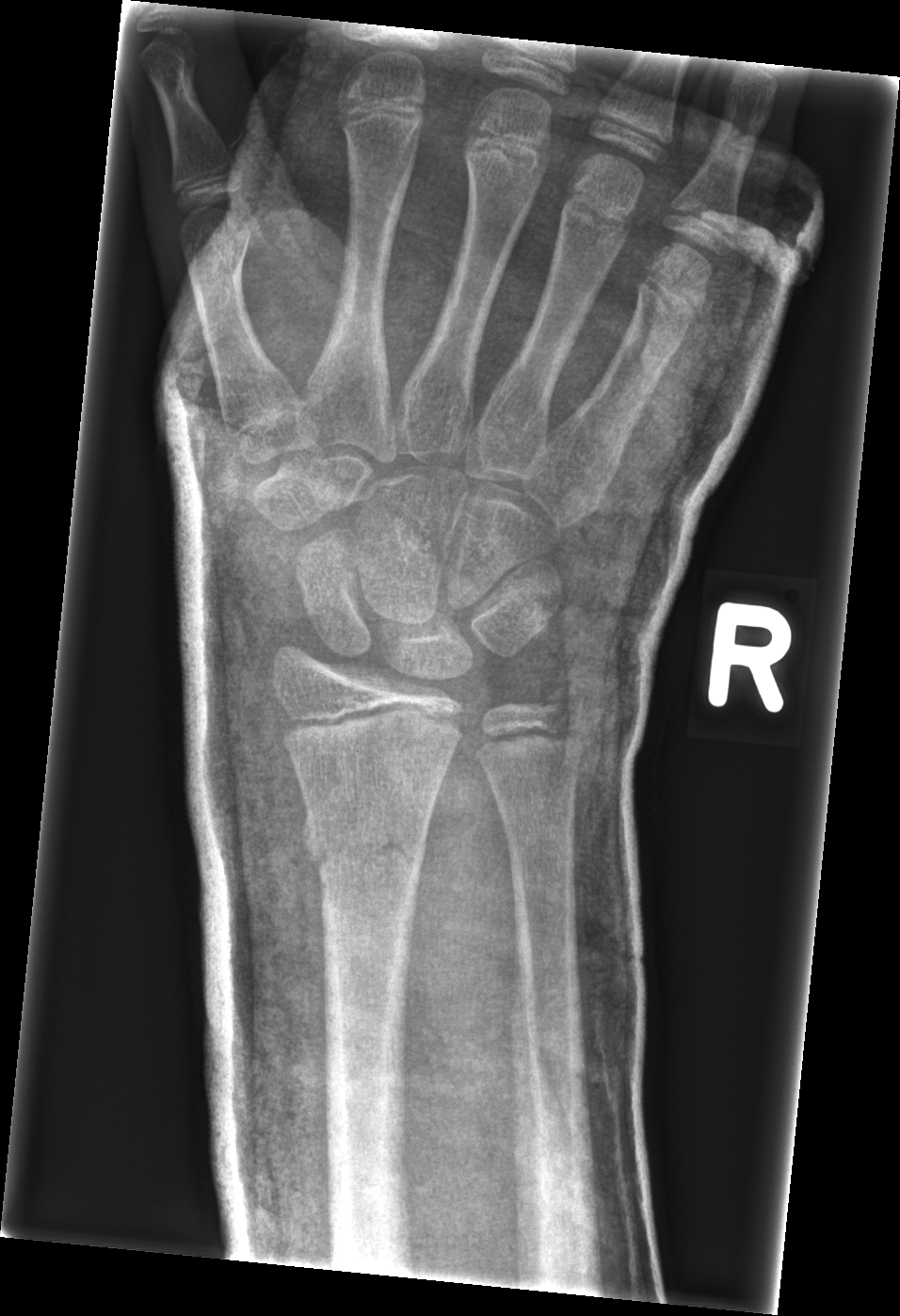 R wrist X-ray, PA projection, in cast, acquired on Siemens.
Fx: bbox(299, 799, 434, 896) bbox(532, 677, 588, 735).